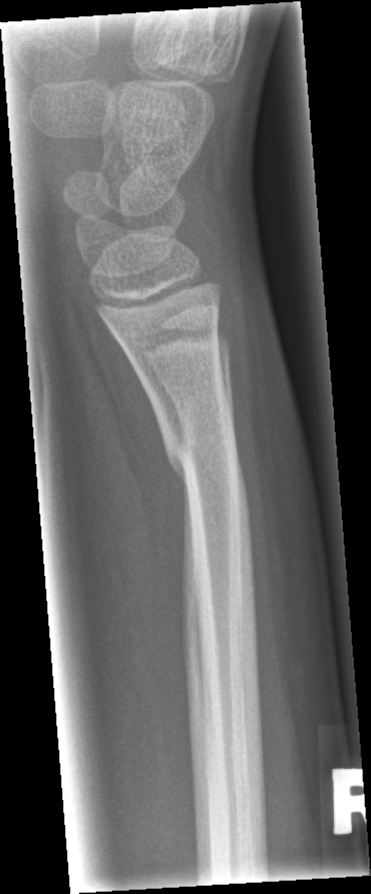
Lateral projection, R wrist radiograph, age 8.6 y, male, Siemens.
Boxes as x1,y1,x2,y2 (top-left / bottom-right, pixel units). One fracture at bbox(159, 429, 248, 498). Fracture classified AO/OTA 23-M/2.1.